Left wrist X-ray, AP, cast present, 686 x 886 px. 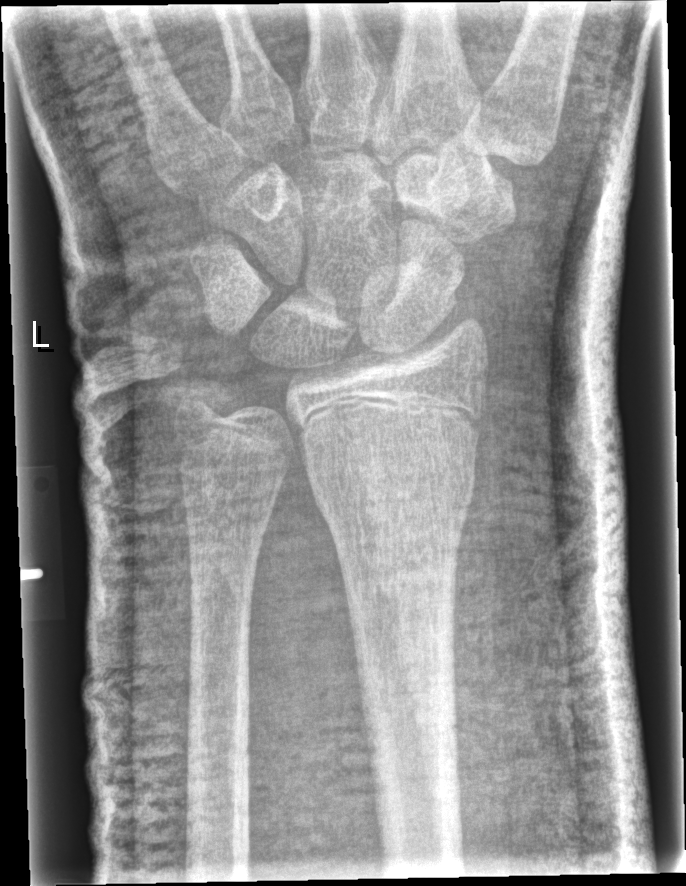 {
  "_coords": "boxes as x1,y1,x2,y2 (top-left / bottom-right, pixel units)",
  "fracture": "(left=303, top=451, right=478, bottom=523)"
}